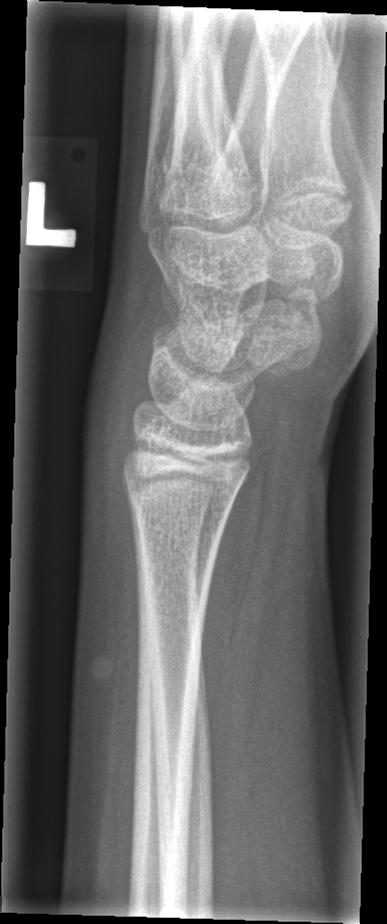 Lat; Lt wrist plain film; initial study.
Fx = none labeled